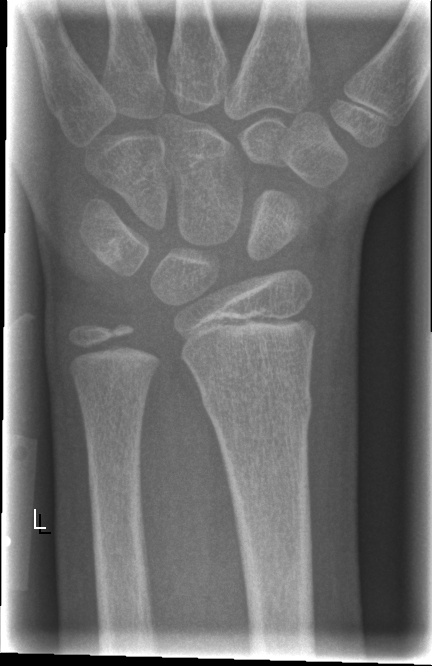
Frontal view | L wrist X-ray | female, 9.2 yo | detector: Siemens | 432 x 666 px
bone fracture: 200 375 314 432
AO/OTA: 23r-M/2.1